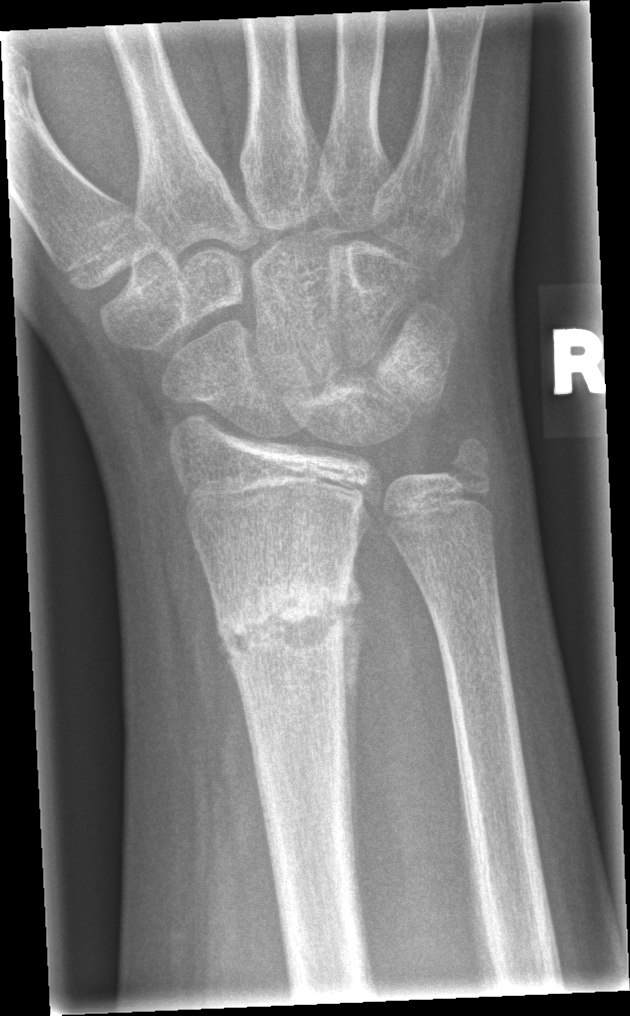

R wrist radiograph; PA/AP view; 12.1-year-old boy; follow-up:
Coordinates are [x1, y1, x2, y2] in image pixels.
Periosteal new bone: bbox(340, 544, 365, 883) bbox(214, 602, 248, 718).
Decreased bone density (osteopenia).
Fx — bbox(208, 565, 363, 670); bbox(442, 432, 504, 507).
AO/OTA classification: 23r-M/3.1; 23u-E/7.